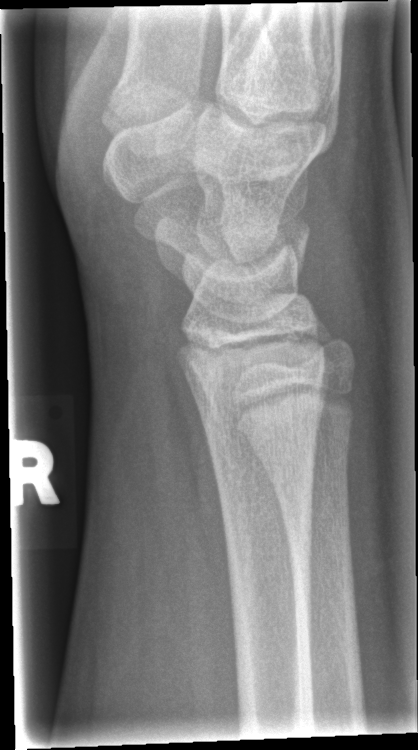 Lat, R pediatric wrist radiograph, presentation radiograph, acquired on Siemens —
• No fracture bounding box.